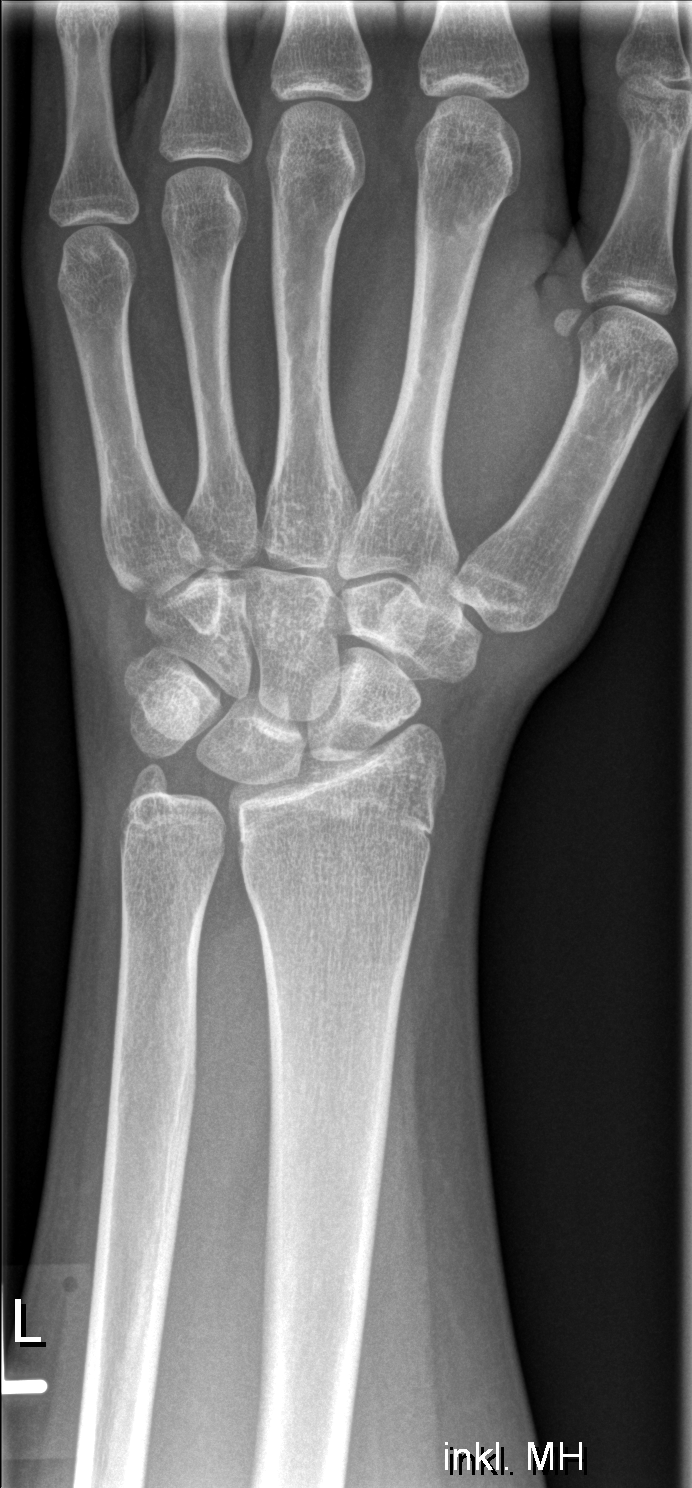
L pediatric wrist radiograph; PA/AP projection; female, 16.3 yo.
No fracture labeled.